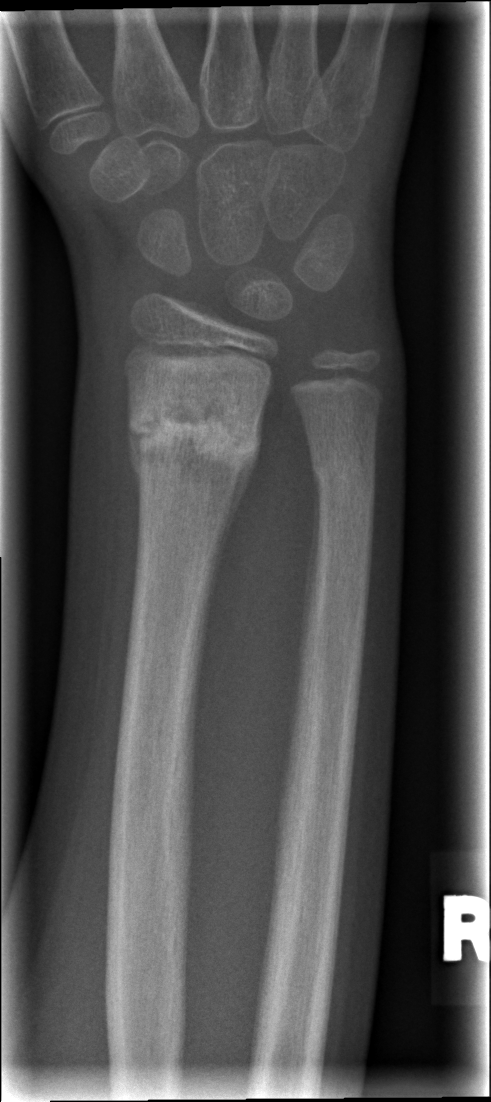 PA/AP; right wrist radiograph:
- AO code 23-M/3.1.
- Fractures — 122 383 267 518 | 305 433 382 502.
- Three periosteal reaction at 209 395 266 595
  302 470 322 645
  126 398 149 520.